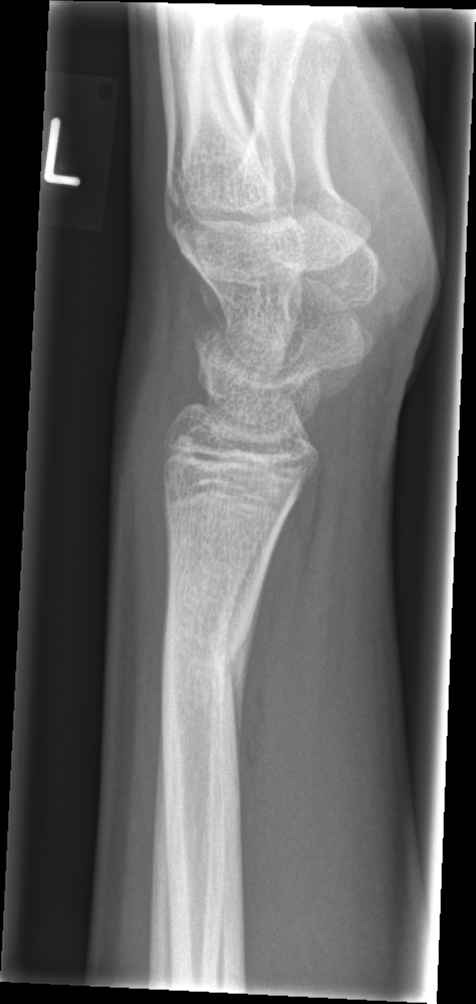
L wrist plain film · lat projection · 14.9-year-old boy · follow-up study
- Coordinates are [x1, y1, x2, y2] in image pixels.
- Fracture identified at [x1=155, y1=594, x2=260, y2=714].
- AO/OTA classification: 23-M/2.1.
- Periosteal thickening identified at [x1=225, y1=524, x2=281, y2=785].